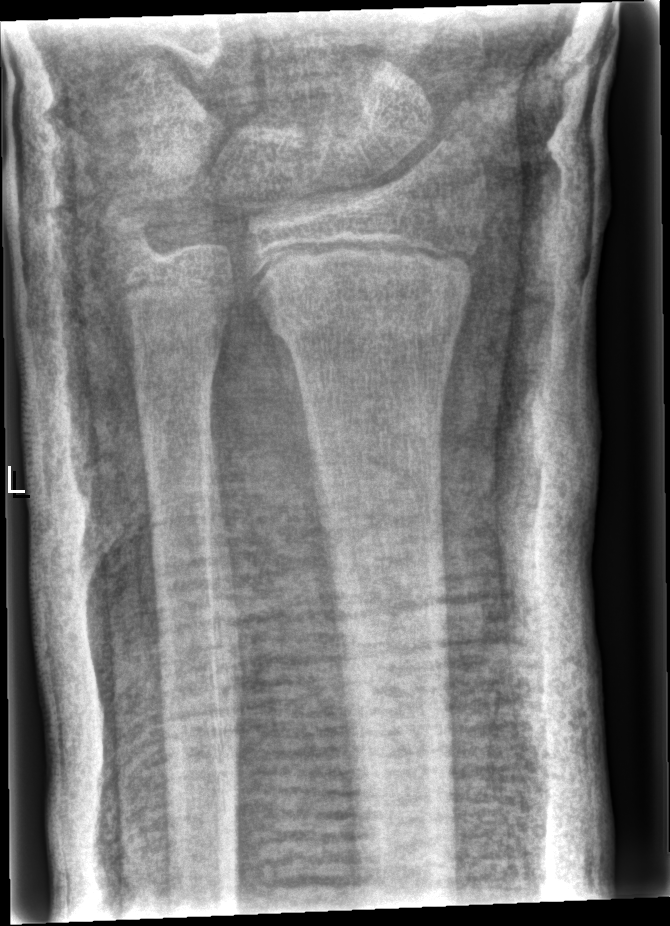
Frontal | left wrist X-ray.
Bounding boxes in image-pixel xyxy.
One Fx at 262 283 470 357.
One periosteal new bone at 273 332 315 494.